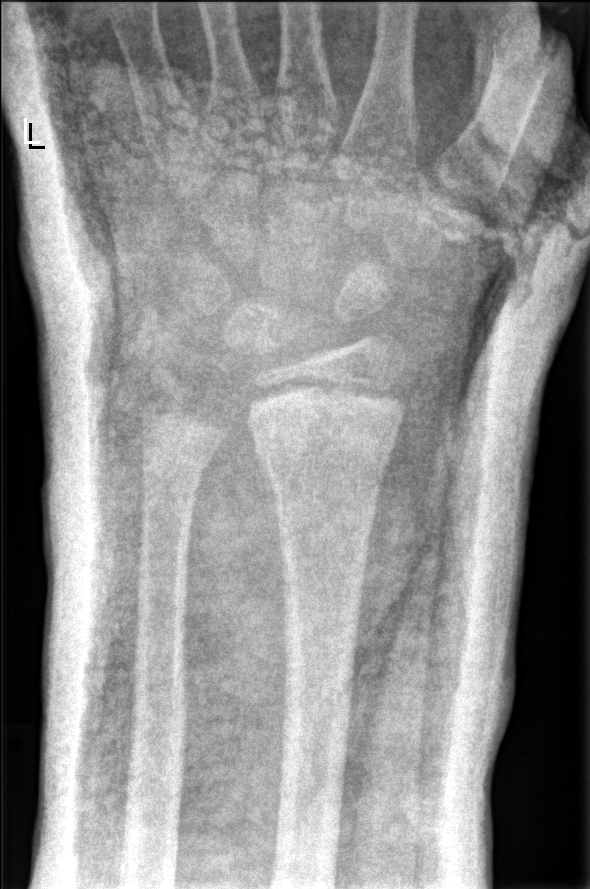 L wrist X-ray · AP projection · cast in situ · detector: Siemens.
(coordinates are [x1, y1, x2, y2] in image pixels)
Fracture = 2 @ [248, 384, 406, 483] [131, 424, 220, 493]
AO/OTA = 23r-E/2.1; 23u-M/2.1